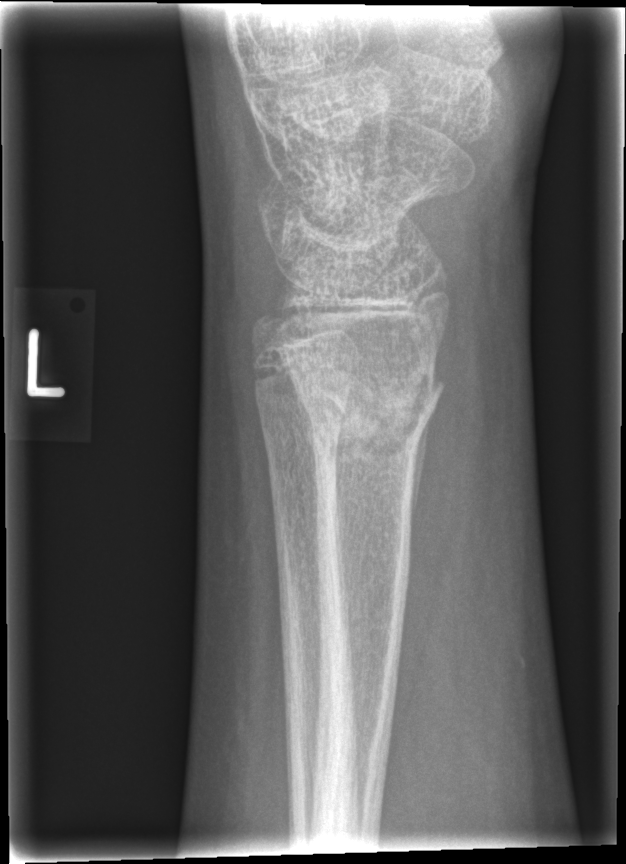

Left wrist radiograph; lat view; acquired on Siemens:
Reduced bone mineral density. AO code 23r-M/3.1; 23u-E/1. Periosteal reaction: [x1=412, y1=413, x2=432, y2=522]. Fracture — [x1=294, y1=361, x2=448, y2=468].